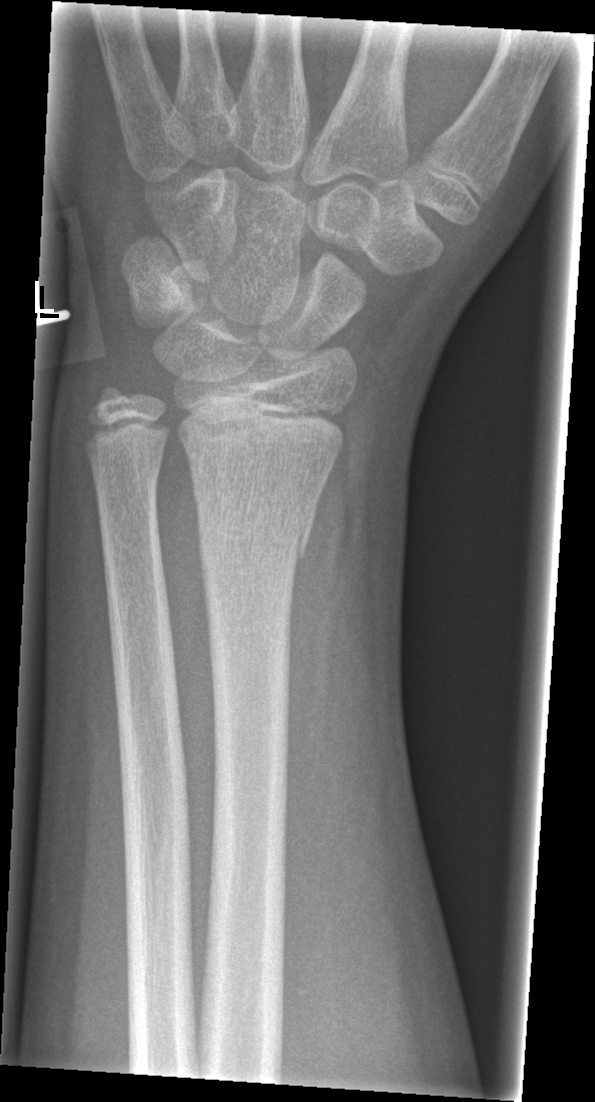

Frontal projection; left wrist plain film; initial study
Boxes as x1,y1,x2,y2 (top-left / bottom-right, pixel units).
Fracture: 195,506,315,574.